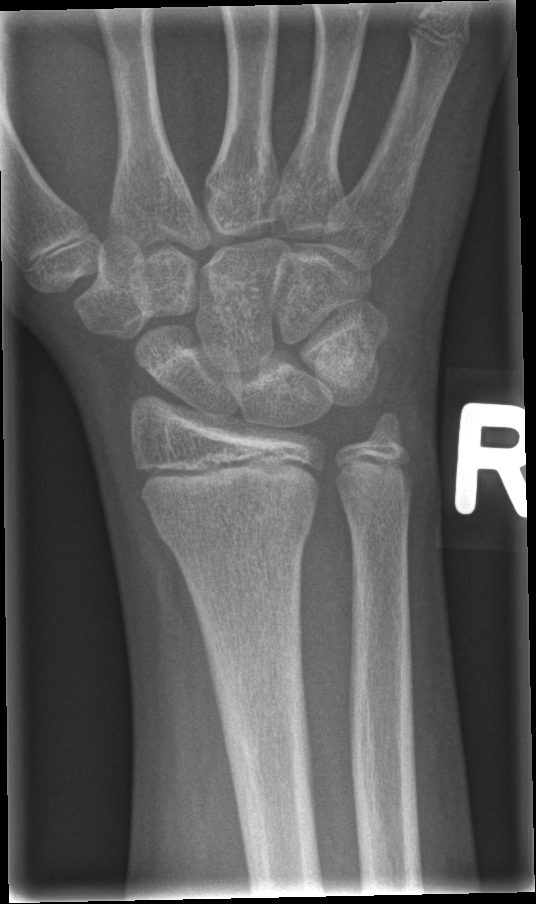 Right wrist X-ray, posteroanterior view —
(pixel coordinates, top-left origin, xyxy)
Bone fracture: 1 @ (left=148, top=490, right=320, bottom=553)
AO/OTA: 23r-M/2.1